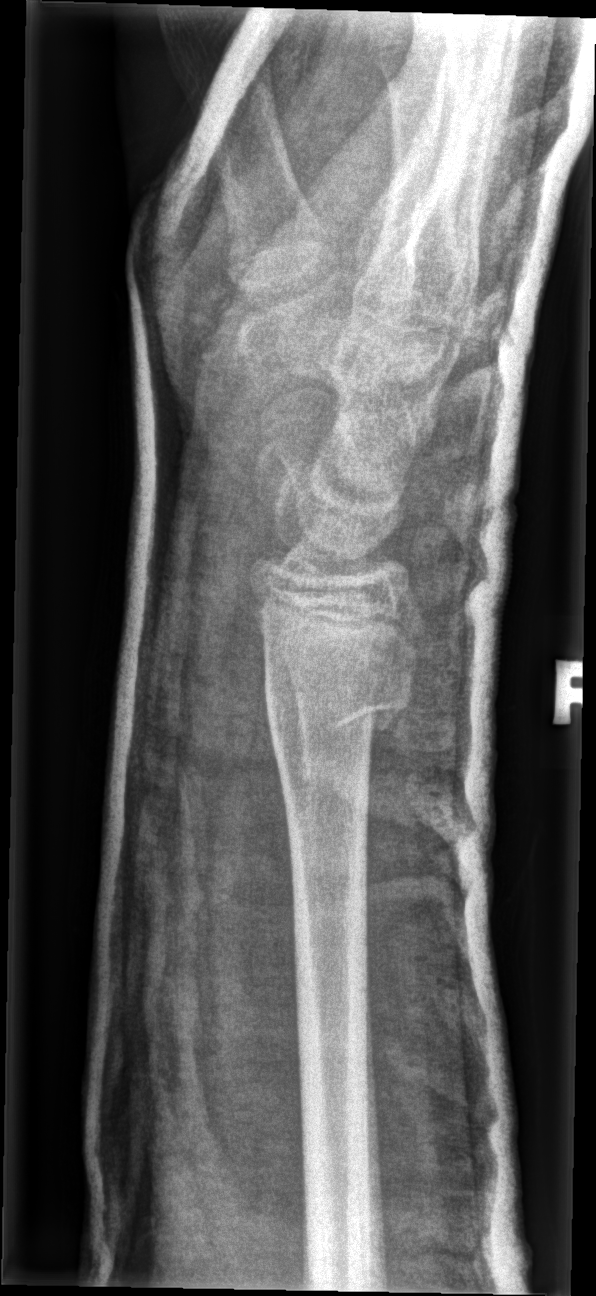
Lateral view · R plain radiograph of the wrist —
FINDINGS — (boxes as x1,y1,x2,y2 (top-left / bottom-right, pixel units)) Fx: (left=250, top=620, right=418, bottom=791).